Posteroanterior projection | Rt wrist plain film | 14.3y M | initial study | 88.3 mm image width | 613 by 1092 pixels

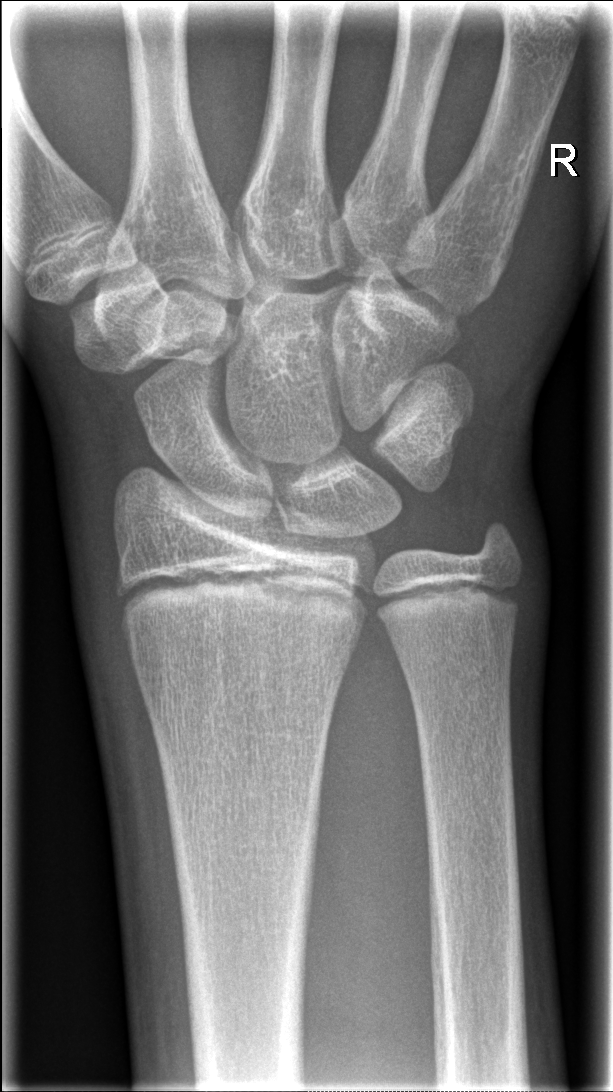
FINDINGS: No fracture labeled.